Posteroanterior view · right pediatric wrist radiograph · 432 by 886 pixels:
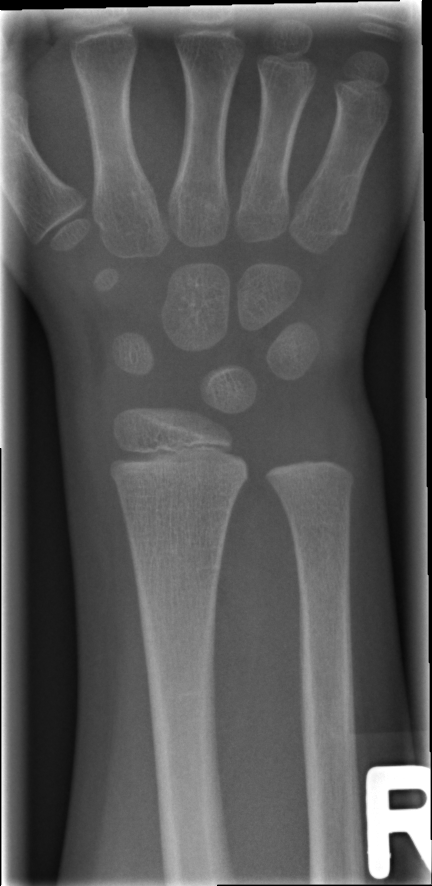 * Fx: none.